AP | Lt plain radiograph of the wrist | presentation radiograph —
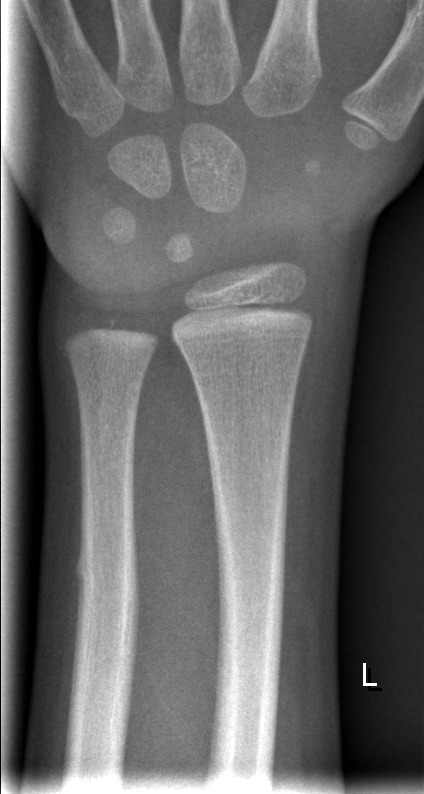

Fx: (73, 547, 145, 615).